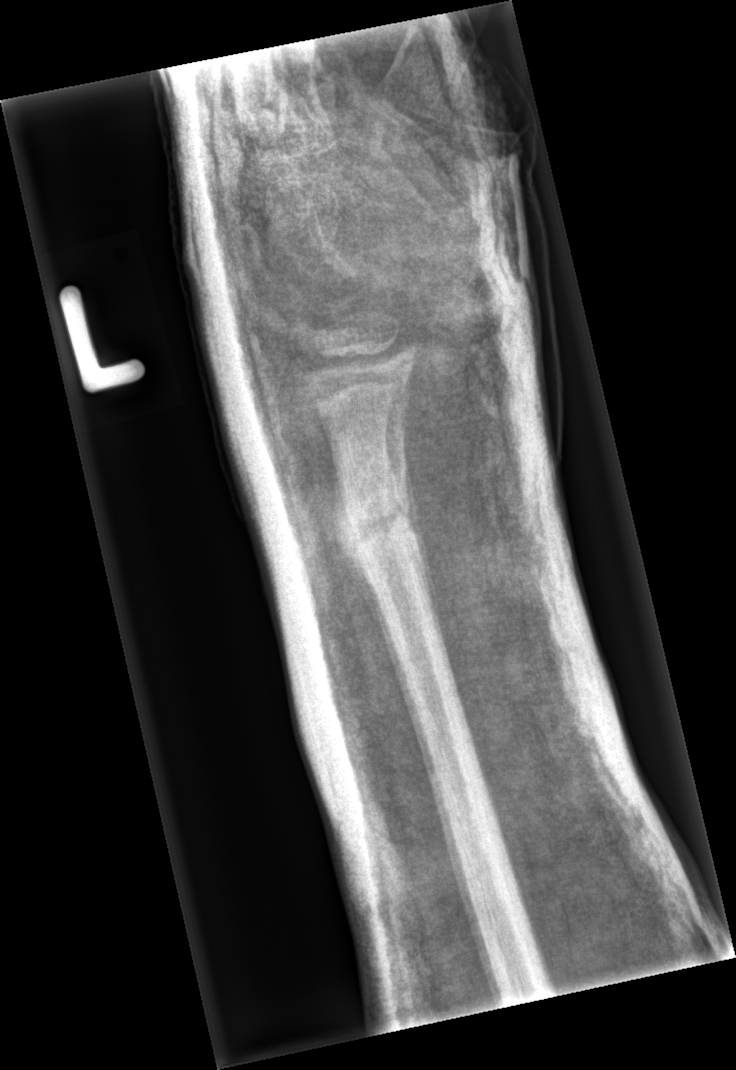

Lateral projection · left wrist radiograph · follow-up · cast in situ.
Findings: One periosteal new bone at [x1=330, y1=479, x2=380, y2=620]. AO/OTA classification: 23-M/3.1. Fracture: [x1=331, y1=477, x2=423, y2=575].